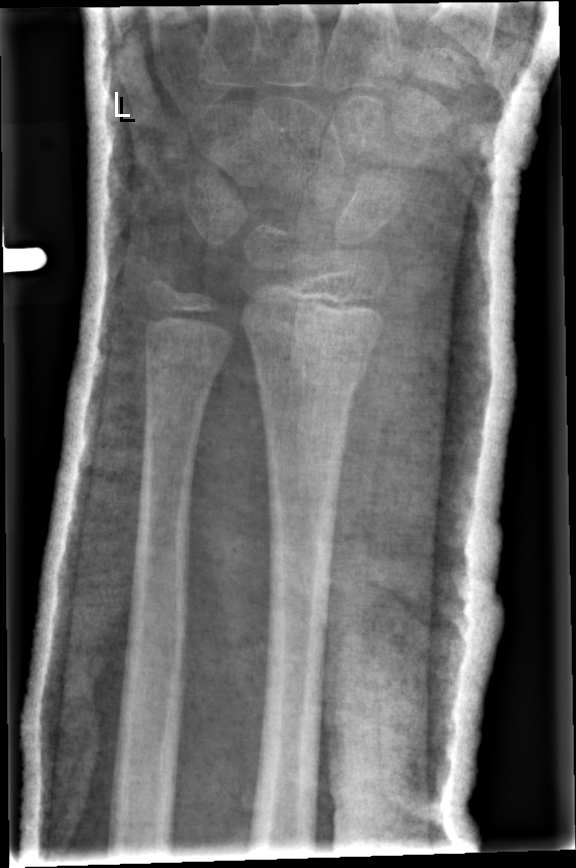

PA view; left wrist X-ray; imaged through cast:
AO code 23r-M/3.1. Bone fracture — (251, 325, 374, 392).